Left wrist XR, lat view, Siemens —

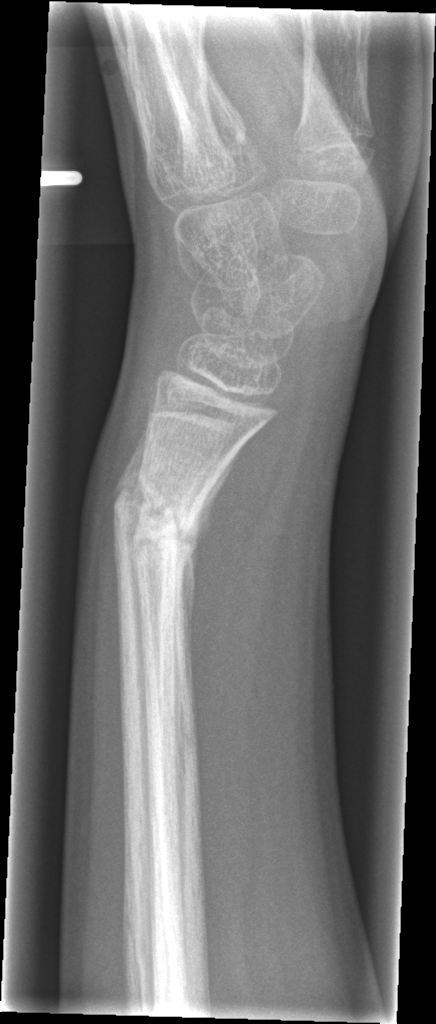
Bounding boxes in image-pixel xyxy. Fx: 109 463 207 566. Osteopenic. Fracture classified AO/OTA 23-M/3.1. Periosteal new bone: 177 470 227 688.